PA; R wrist XR; presentation radiograph —

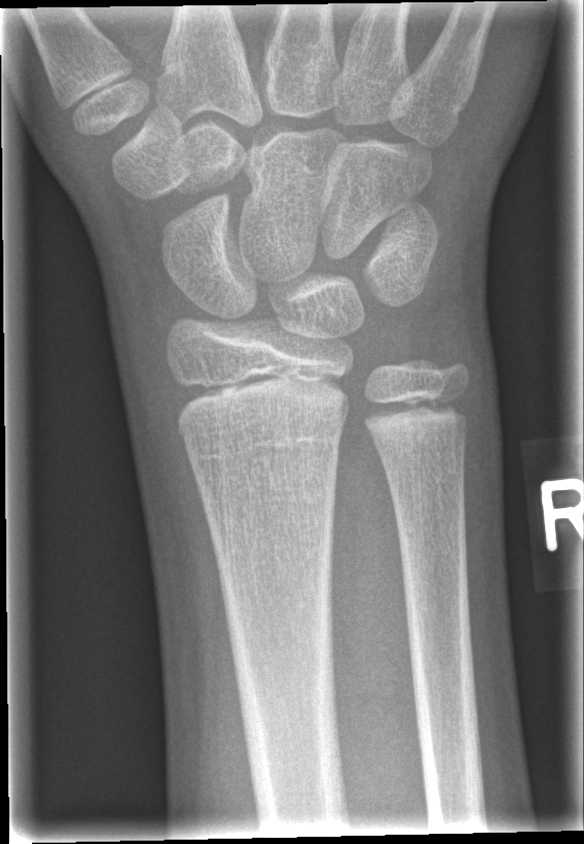
* No Fx annotated.